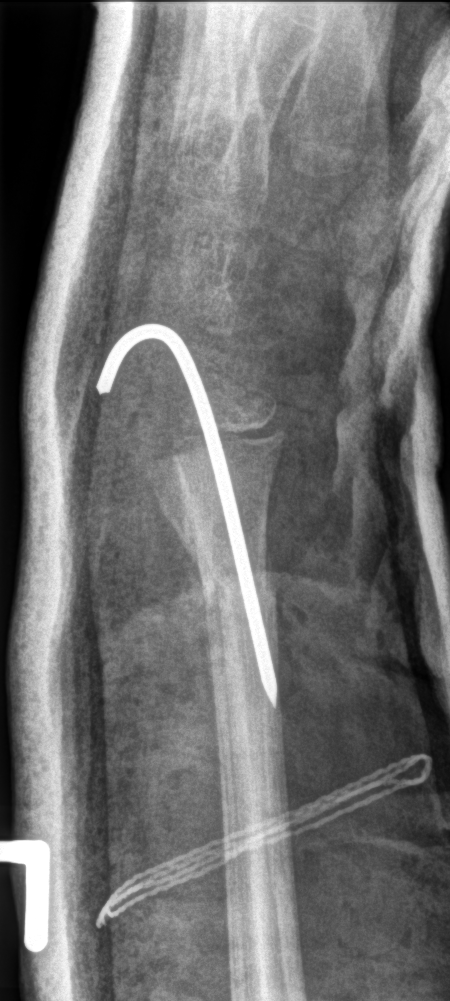

Lt wrist radiograph, lat, boy, 7.2 yo —
  metal: 95,321,281,712
  92,752,433,930
  fracture: 177,529,282,626
  ao: 23-M/3.1